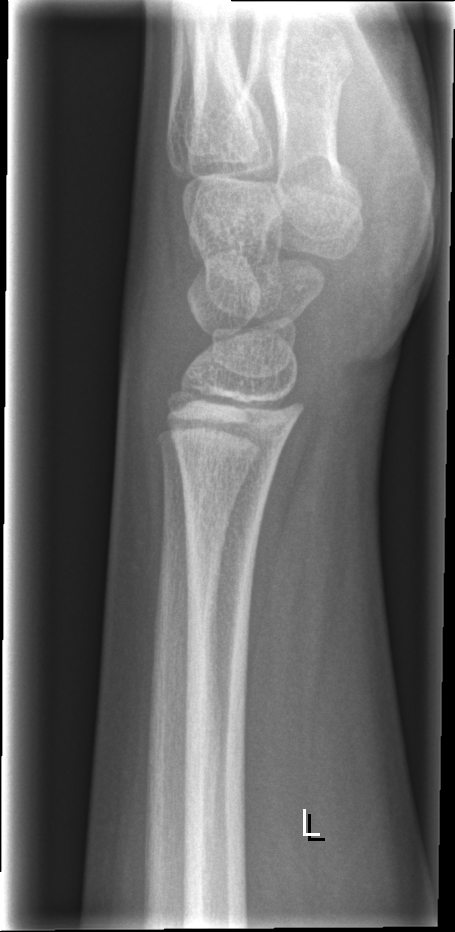
L wrist radiograph; lateral; initial study.
FINDINGS: Fx: none.